Lateral projection; left wrist XR; female, 1.5 yo; index exam; Siemens; 351 by 698 pixels:

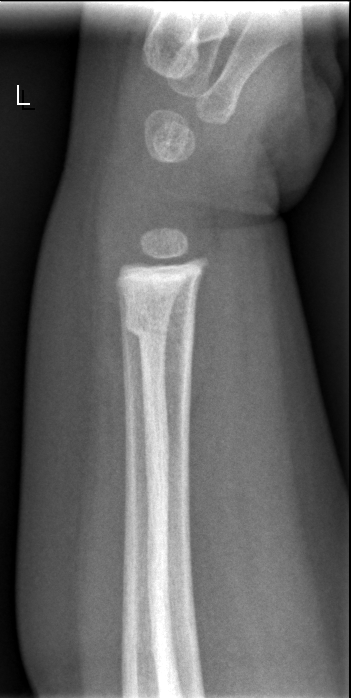
AO/OTA: 23r-M/2.1
Fx: 1 @ <119,294>-<201,353>